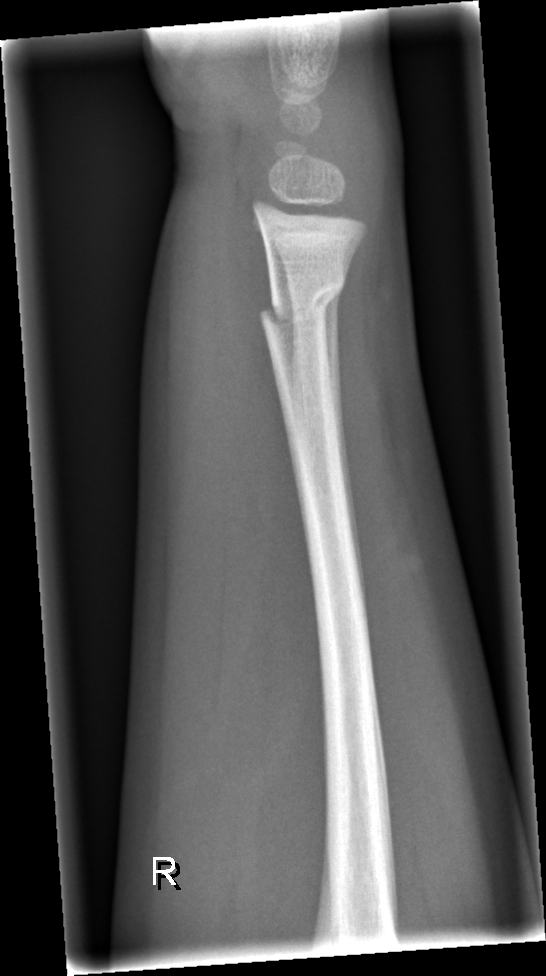

Lateral view, Rt plain radiograph of the wrist, presentation radiograph:
{
  "fracture": "1 @ <258,268>-<346,329>",
  "ao": "23r-M/3.1; 23u-M/2.1"
}